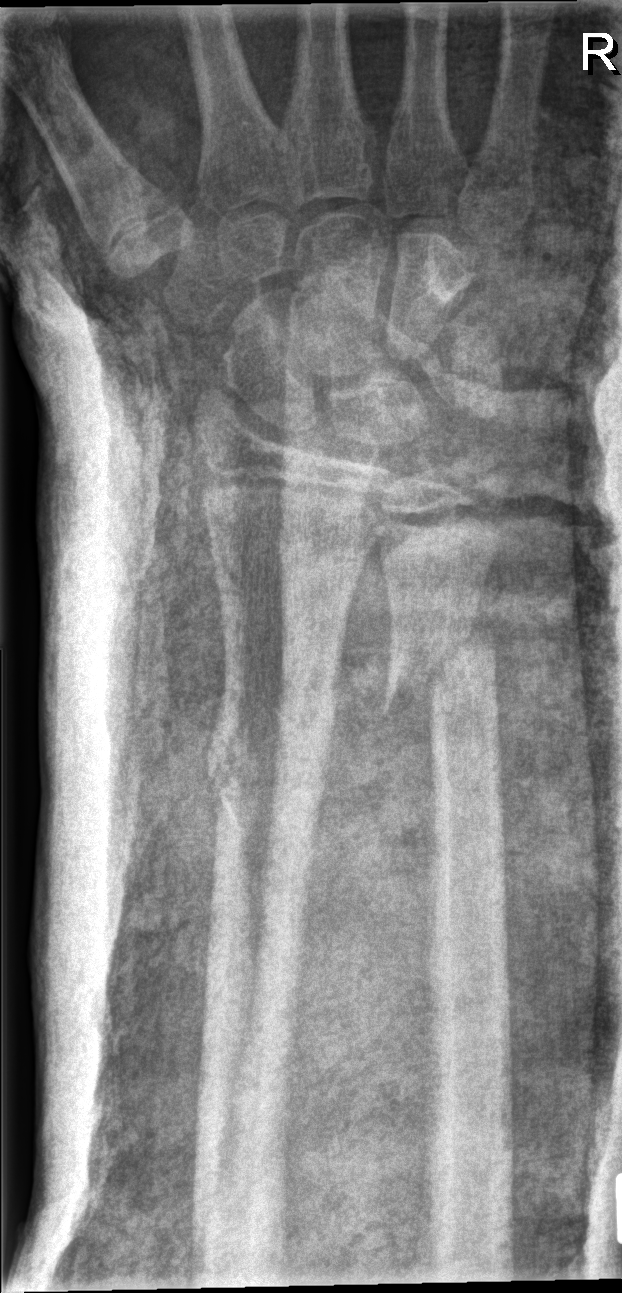
PA | right wrist X-ray | 12.3-year-old boy | follow-up | cast in situ —
Two bone fractures at 381,622,509,717; 203,728,337,818.